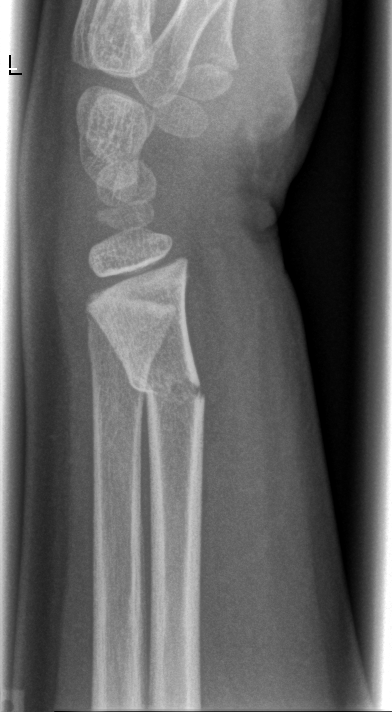 Left plain radiograph of the wrist, lateral projection, age 6.6 y, girl, Siemens:
bone fracture = [x1=126, y1=364, x2=208, y2=414]; [x1=84, y1=326, x2=160, y2=368]
AO code = 23r-M/3.1; 23u-M/2.1